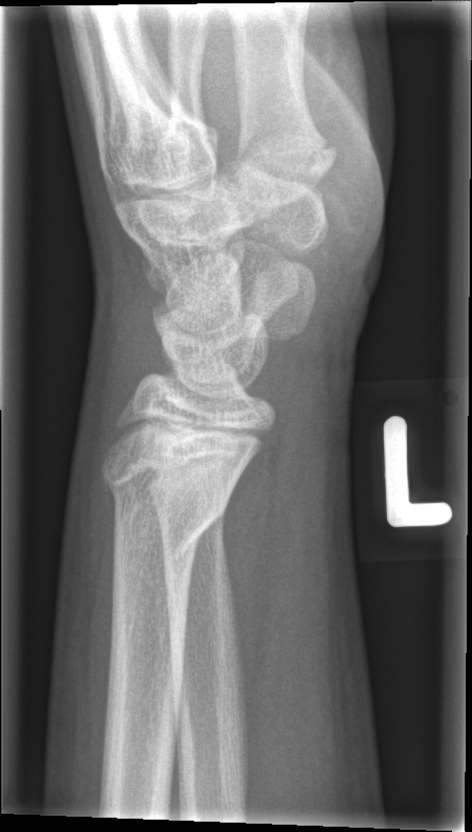 Lt wrist XR | lat projection
AO/OTA classification: 23r-M/2.1.
Fracture — 100 441 236 568.